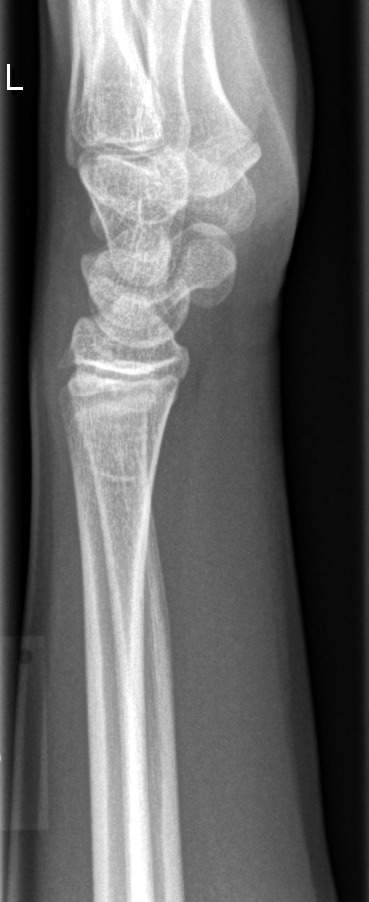

Left pediatric wrist radiograph | lat —
FINDINGS — No Fx annotated.